Left wrist X-ray · lateral · 13-year-old male · cast in situ · 592 x 1127 px —

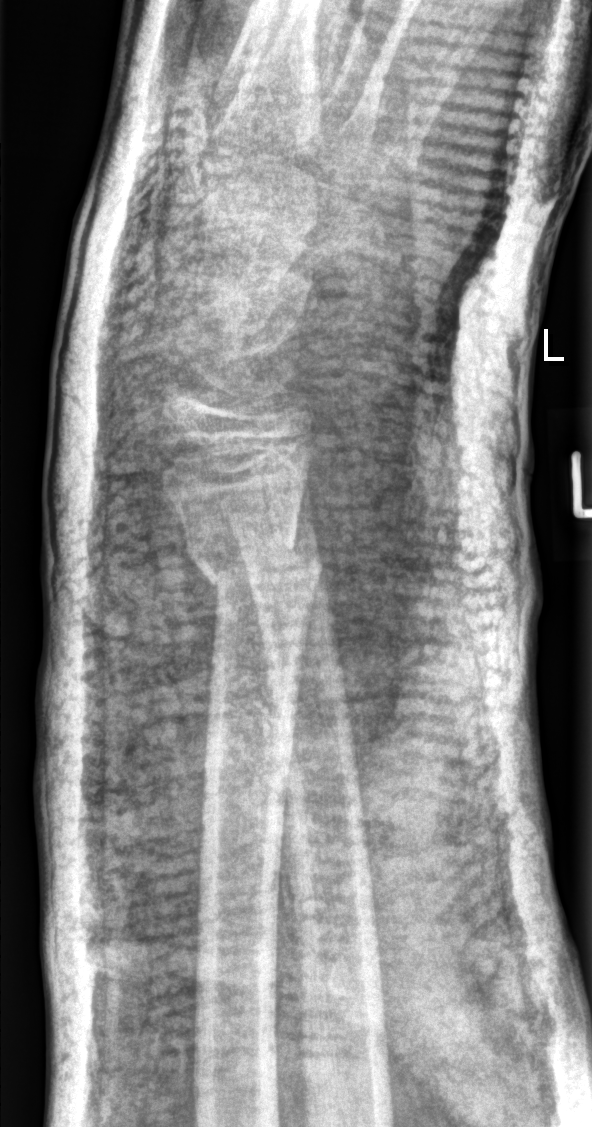
FINDINGS — One bone fracture at [187, 537, 323, 599].